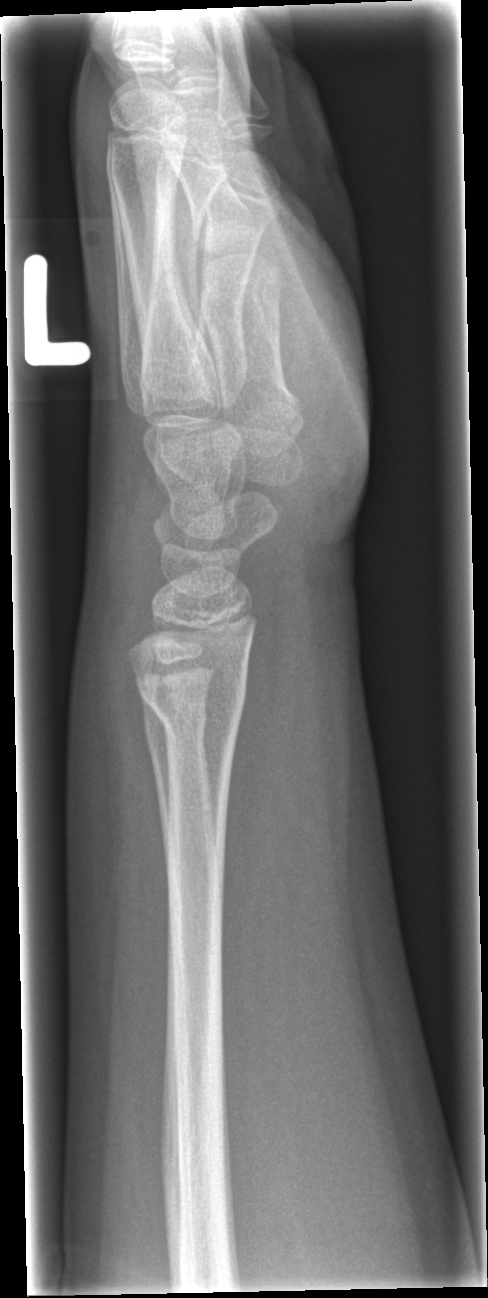

Lt wrist XR · lateral view · Siemens
Bounding boxes in image-pixel xyxy.
Fractures — 132,668,252,744 | 141,695,211,755.
One soft-tissue finding at 64,581,149,908.
AO code 23-M/2.1.